Lat projection | right wrist radiograph | male, 7.4 yo
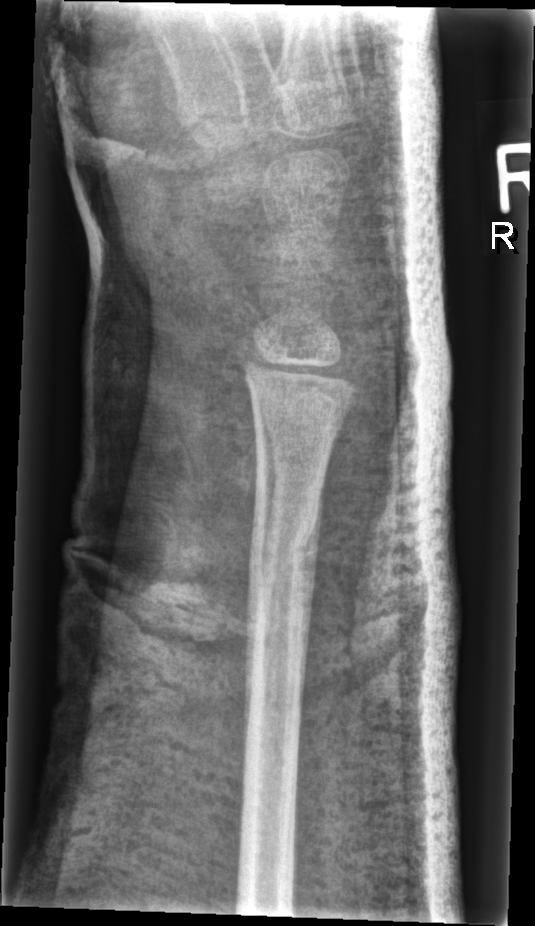

- Bounding boxes in image-pixel xyxy.
- AO code 23r-M/3.1.
- Fx: 244 517 322 574.